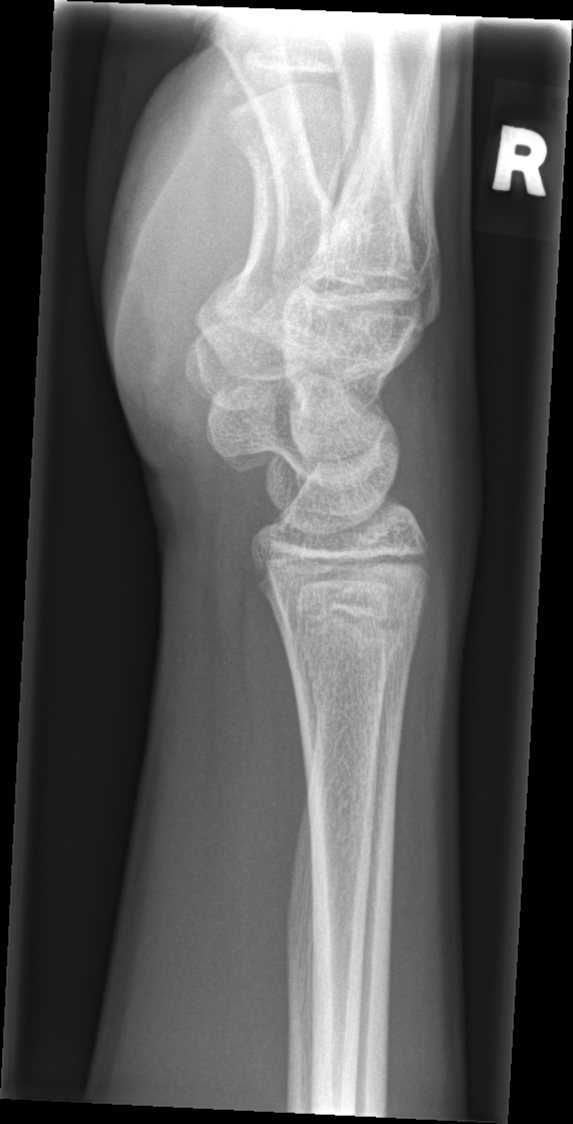
Lat · R wrist XR · 15.1-year-old boy · image width 82.5 mm —
No Fx annotated.